R wrist XR · frontal projection · presentation radiograph · acquired on Siemens · 581 by 998 pixels —

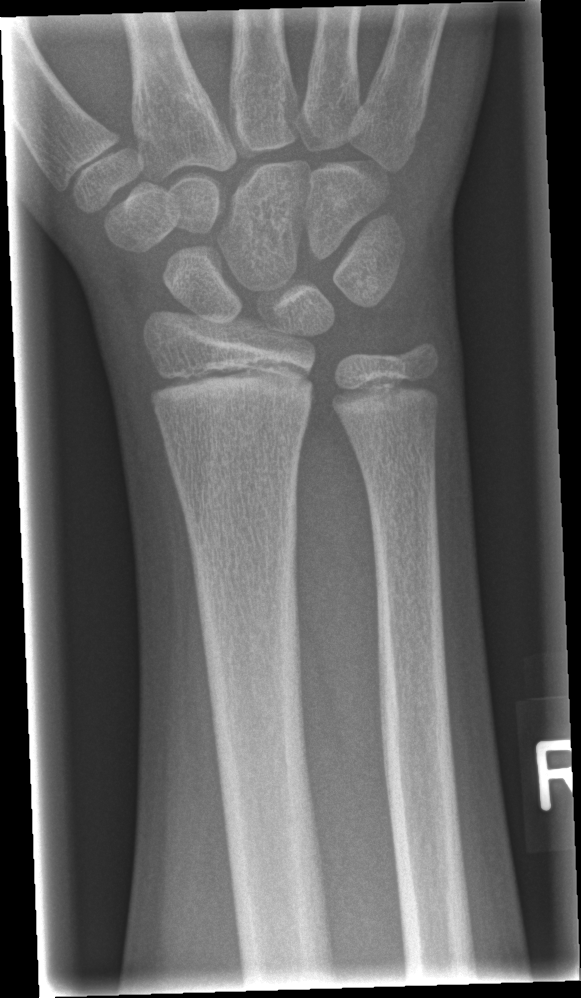 FINDINGS: No fracture annotation.